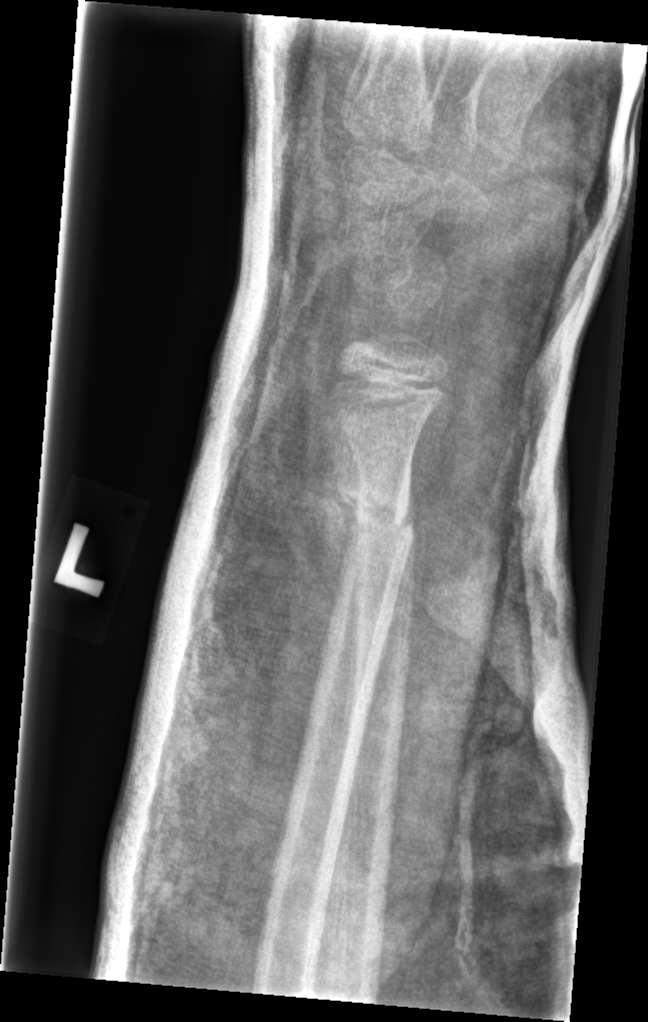 Lat; L wrist X-ray; age 12.5 y, male; cast in situ:
Findings: (boxes as x1,y1,x2,y2 (top-left / bottom-right, pixel units)) One bone fracture at bbox(336, 474, 421, 554).